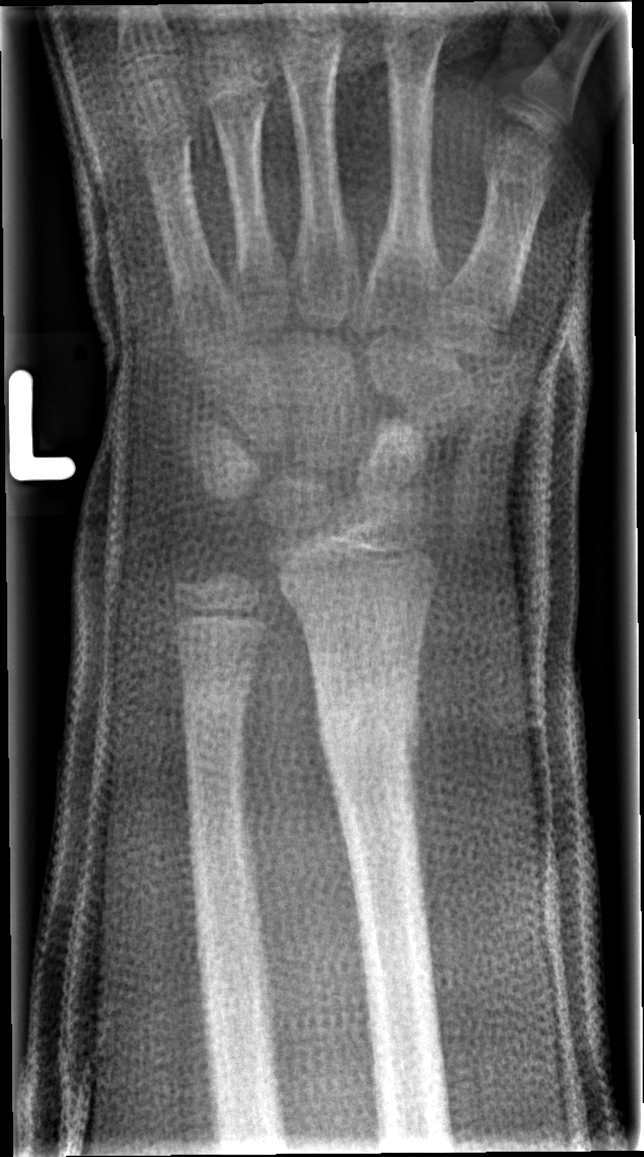

Left wrist plain film; posteroanterior projection; female, 7.2 yo; cast in situ
• Boxes as x1,y1,x2,y2 (top-left / bottom-right, pixel units).
• Fracture identified at 313 690 424 782; 178 677 251 728.